Lat | L pediatric wrist radiograph | age 6.7 y, female | acquired on Siemens | 563 by 906 pixels.
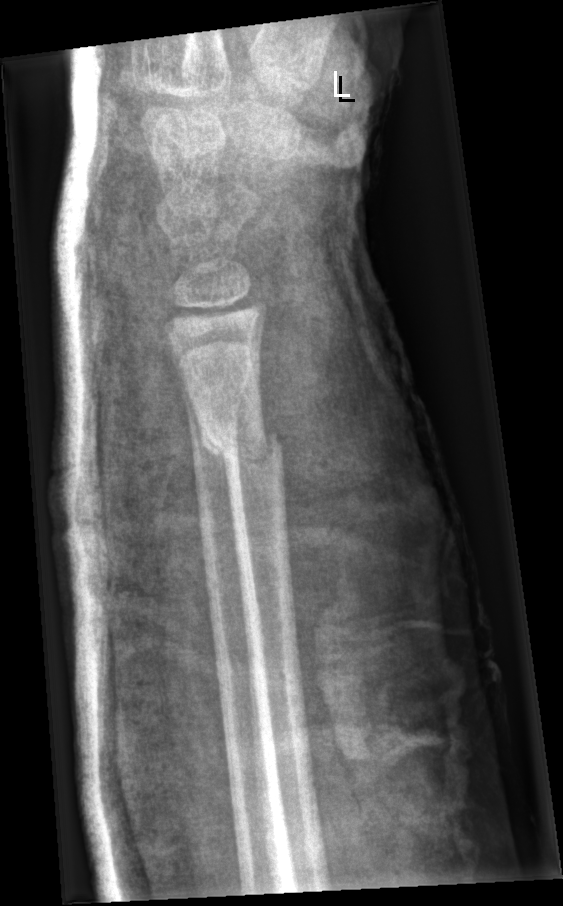

FINDINGS — (coordinates are [x1, y1, x2, y2] in image pixels) Bone fracture — 195 412 289 469. Fracture classified AO/OTA 23r-M/3.1; 23u-M/2.1.